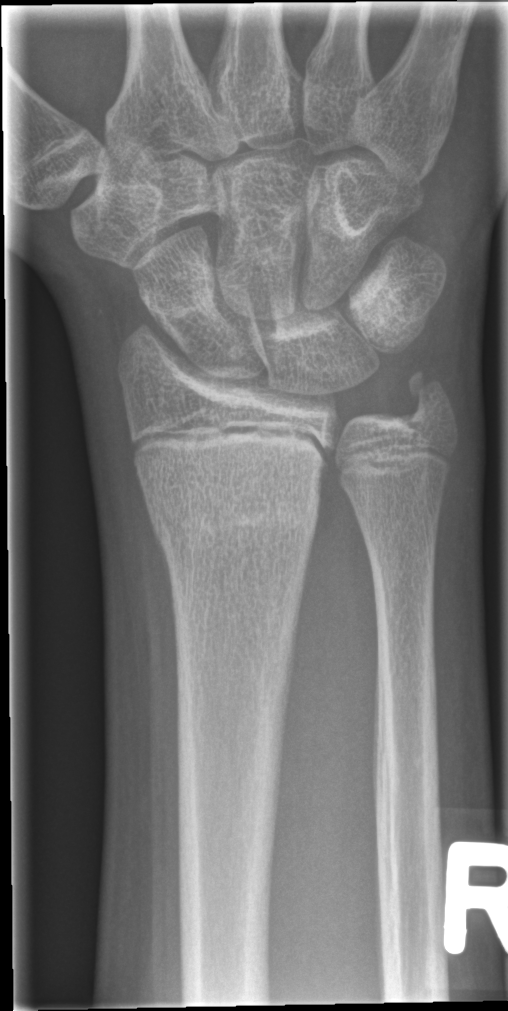
R wrist radiograph; AP projection; follow-up study; 508x1011.
(bounding boxes in image-pixel xyxy)
Fracture: [150, 485, 323, 566], [394, 356, 468, 446]
AO/OTA: 23r-M/2.1; 23u-E/7